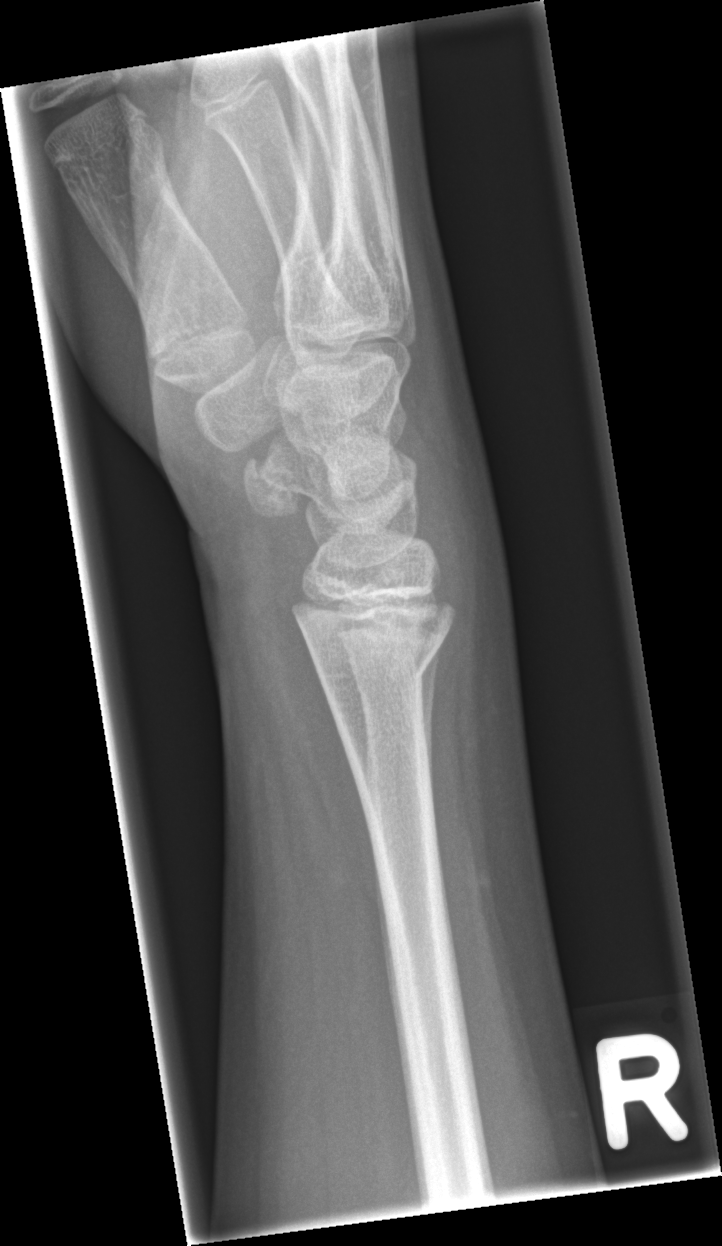
Lateral projection, R wrist radiograph, 11.6-year-old male, detector: Siemens:
  # coordinates are [x1, y1, x2, y2] in image pixels
  periostealreaction: 1 @ (left=418, top=628, right=448, bottom=830)
  fracture: 1 @ (left=299, top=607, right=459, bottom=713)